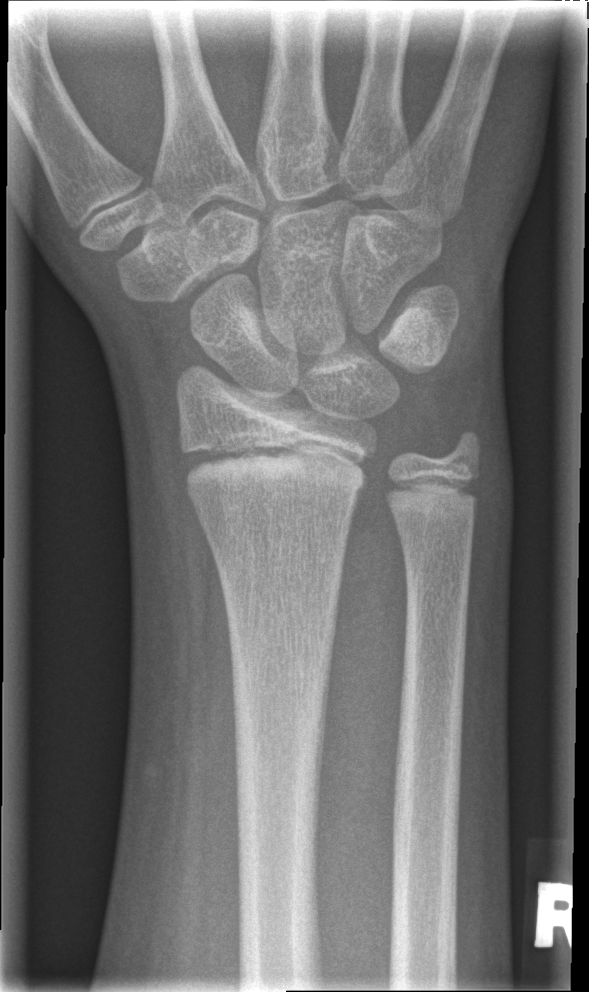
Right wrist plain film | frontal view | diagnosis uncertain | Siemens | 589 x 992 px
(pixel coordinates, top-left origin, xyxy)
Q: AO code?
A: AO code 23r-E/2.1
Q: Any fracture seen?
A: Fracture: (left=178, top=428, right=371, bottom=505)